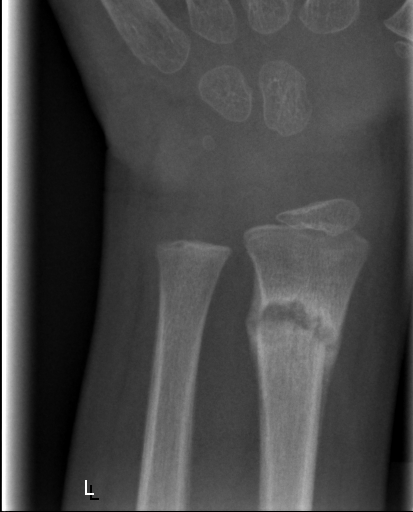

AP · Lt pediatric wrist radiograph · pediatric patient (male, age 3.9) —
Coordinates are [x1, y1, x2, y2] in image pixels.
Periosteal reaction: (316, 300, 348, 453); (244, 266, 263, 406).
AO/OTA classification: 23r-M/3.1.
Reduced bone mineral density.
One bone fracture at (243, 283, 343, 378).